AP view; left wrist X-ray; imaged through cast; image size 550x1086 —

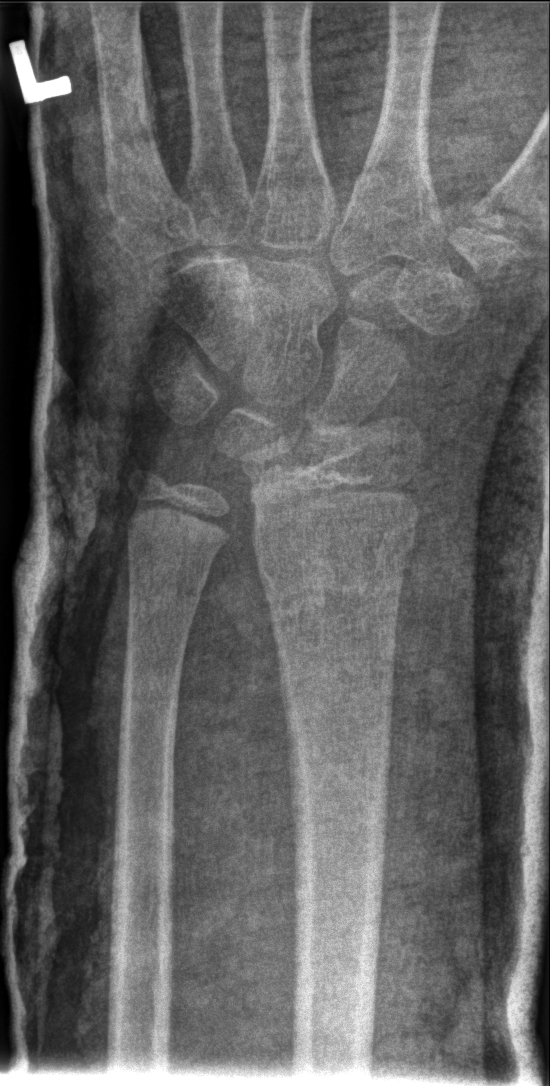

(coordinates are [x1, y1, x2, y2] in image pixels)
Bone fracture: 254,520,423,611